L pediatric wrist radiograph; lat view; follow-up; 525 by 1030 pixels 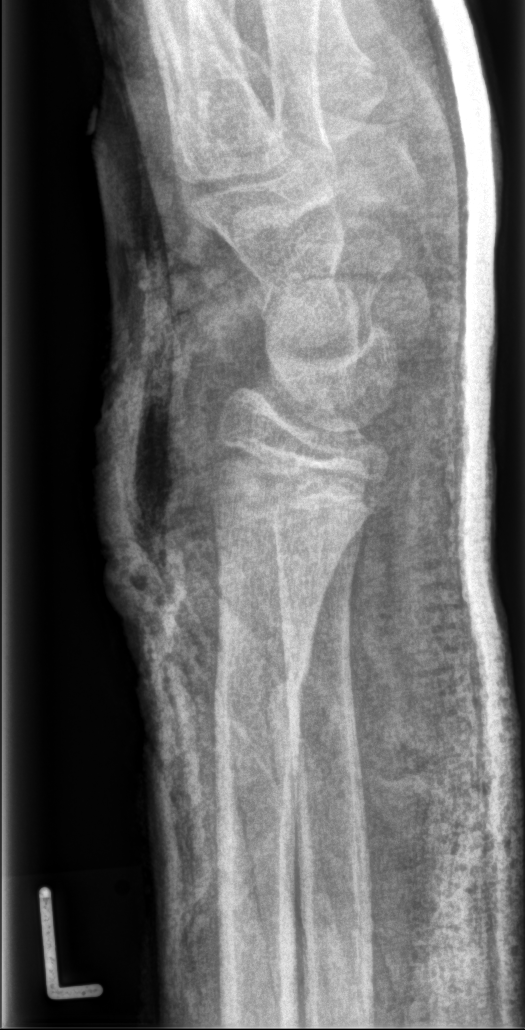 Findings: Fx identified at 210,642,316,724. AO/OTA classification: 23r-M/2.1.